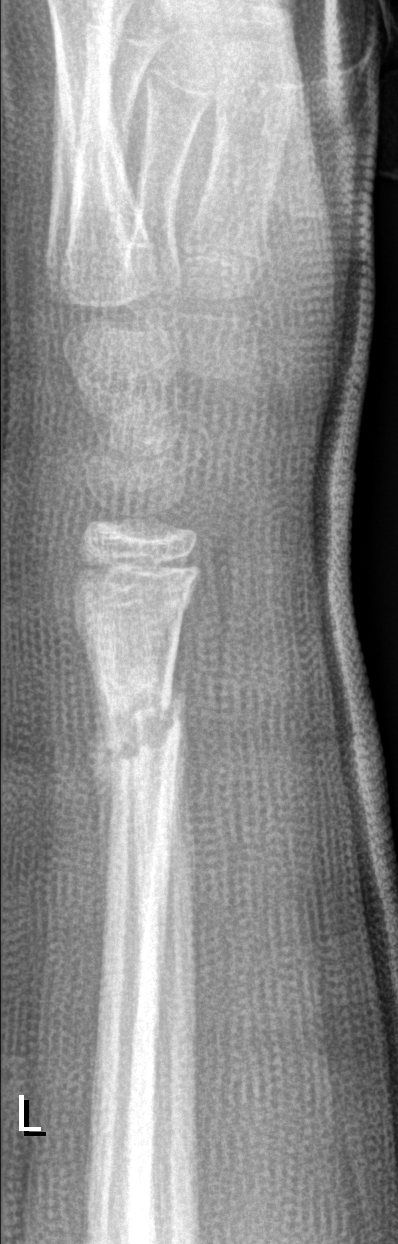
Left wrist radiograph, lat view, 10y M, follow-up —
FINDINGS: Periosteal reaction — (left=84, top=640, right=114, bottom=935) (left=169, top=672, right=190, bottom=866). AO/OTA classification: 23-M/3.1. One fracture at (left=96, top=674, right=189, bottom=792).